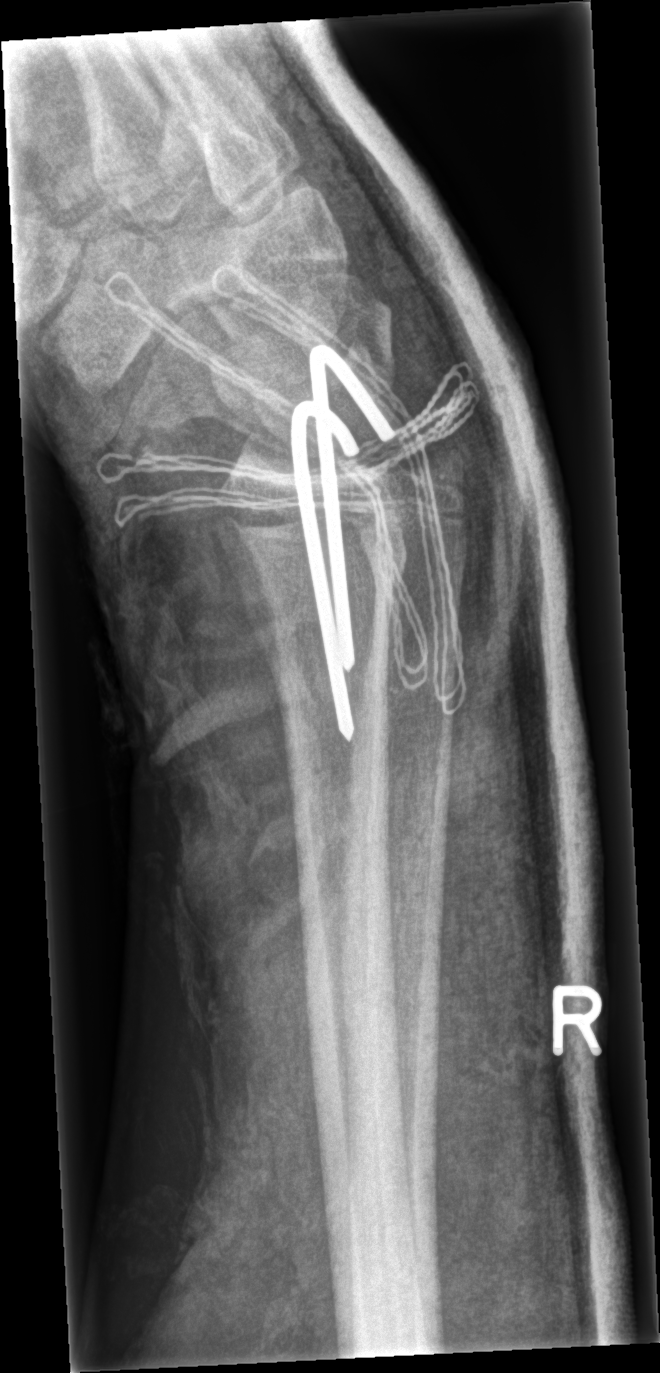
Lateral projection, right wrist plain film, cast present:
FINDINGS: Metallic hardware identified at 289,344,397,744. Fracture: 411,442,472,504. AO code 23r-E/2.1; 23u-E/7.